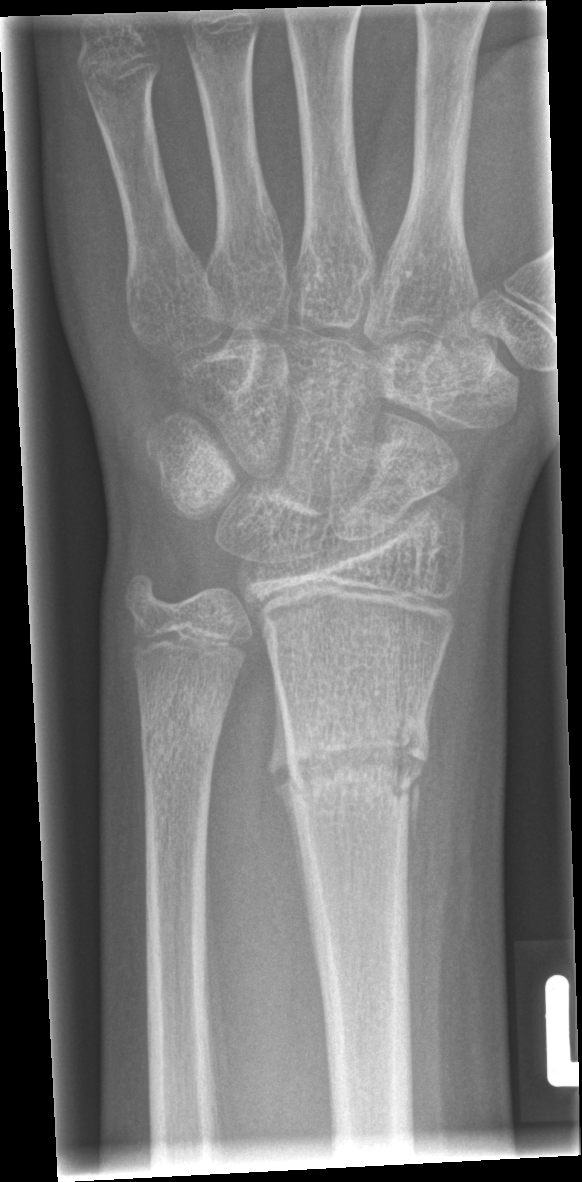
Posteroanterior; left wrist plain radiograph of the wrist; boy, 14.2 yo:
Fx: 2 @ (left=279, top=702, right=425, bottom=815), (left=133, top=698, right=231, bottom=777)
AO code: 23-M/3.1